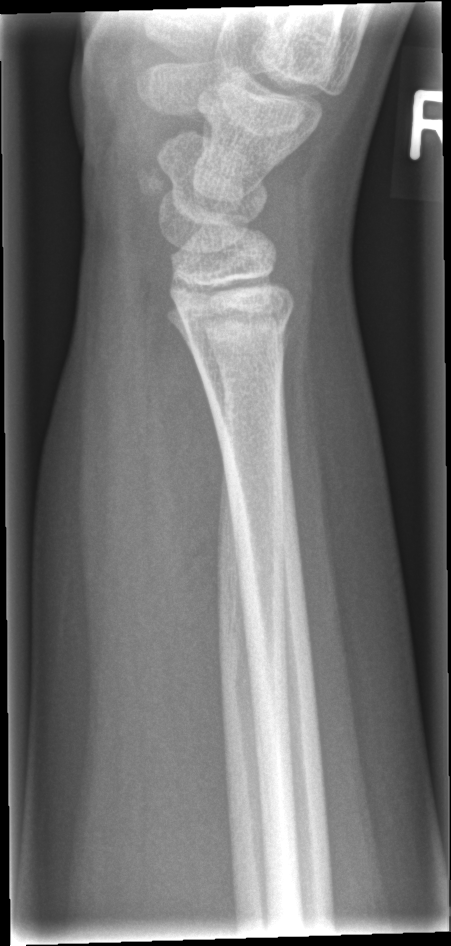

Right plain radiograph of the wrist | lat view | pediatric patient (male, age 12.8) | 451x946:
Fracture — 180 299 295 363. Fracture classified AO/OTA 23r-M/2.1.